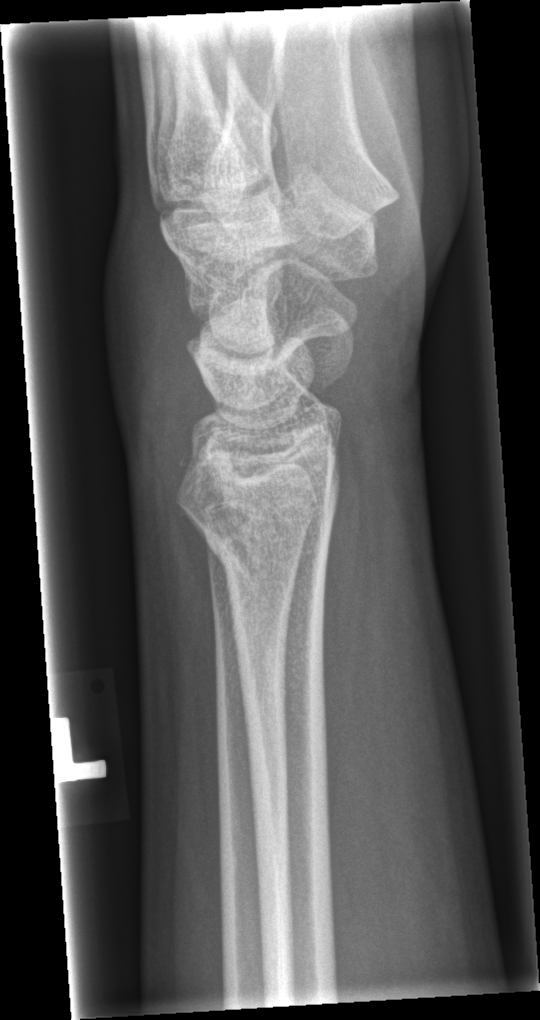 Left wrist XR | lat | image 77.8 mm wide
AO/OTA classification: 23r-M/2.1; 23u-E/7. Fracture identified at 171 460 340 583. One soft tissue abnormality at 98 206 210 482.